Lat view, Lt wrist X-ray, initial study 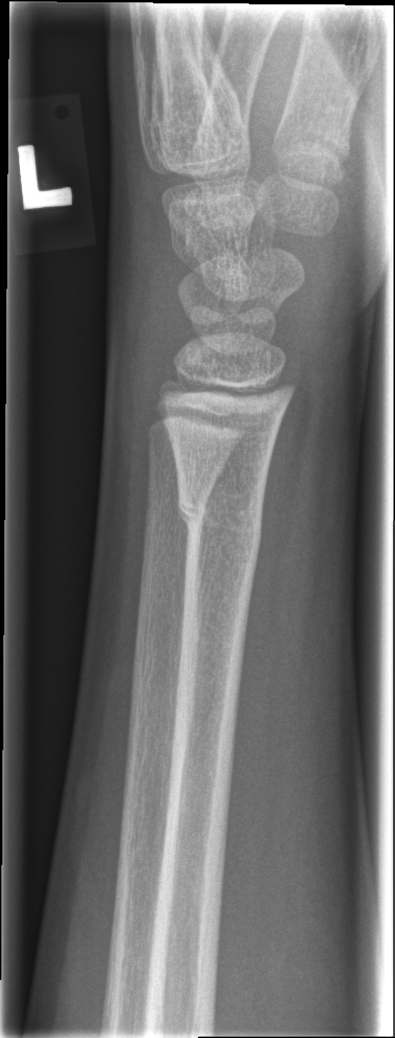
(boxes as x1,y1,x2,y2 (top-left / bottom-right, pixel units))
Bone fracture = 177 482 265 546
AO code = 23r-M/2.1